L wrist X-ray, frontal view, age 5.5 y, girl
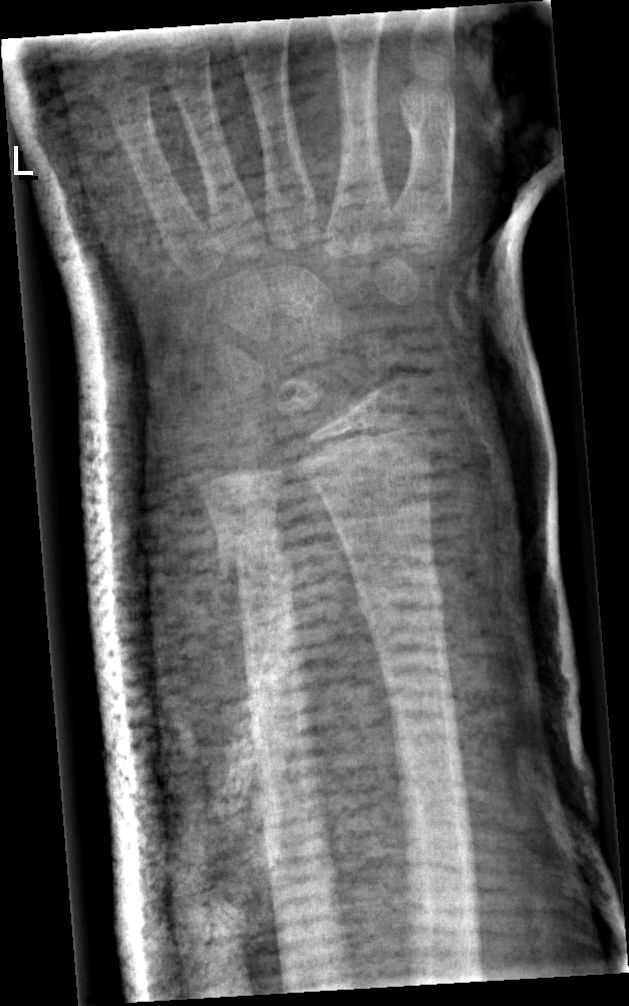
{"fracture": "213 521 299 593\n  356 578 452 639", "ao": "23r-M/2.1; 23u-M/3.1"}